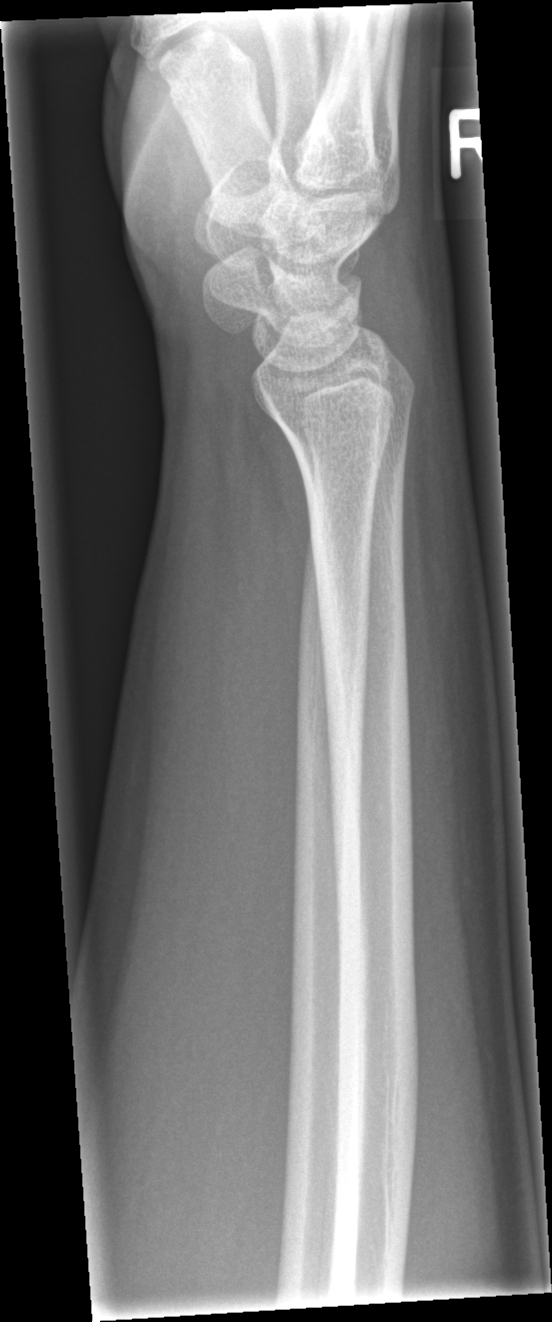
Lateral, R plain radiograph of the wrist, pediatric patient (girl, age 16.3), index exam:
Findings: No Fx annotated.